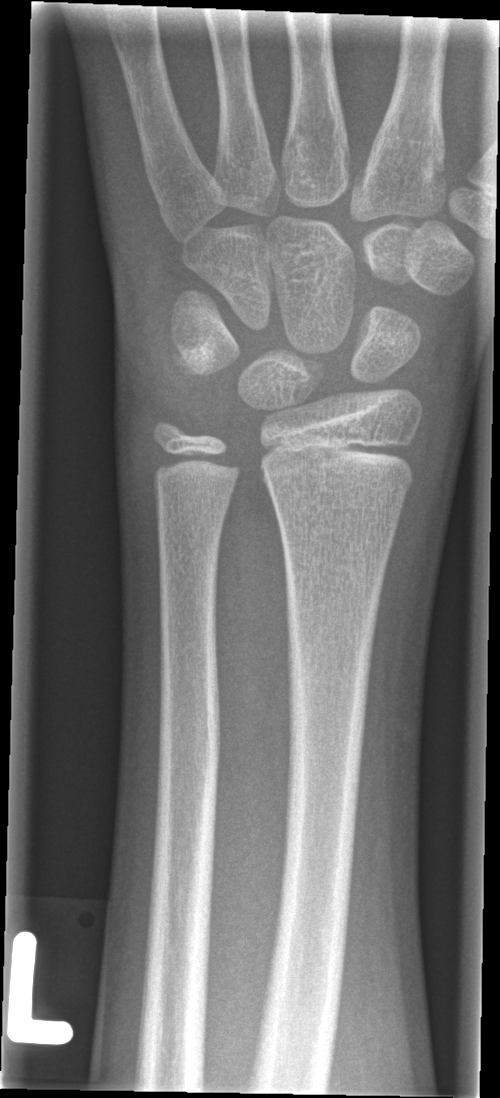 Left wrist plain radiograph of the wrist | AP projection | 10.7y M —
FINDINGS — No fracture labeled.